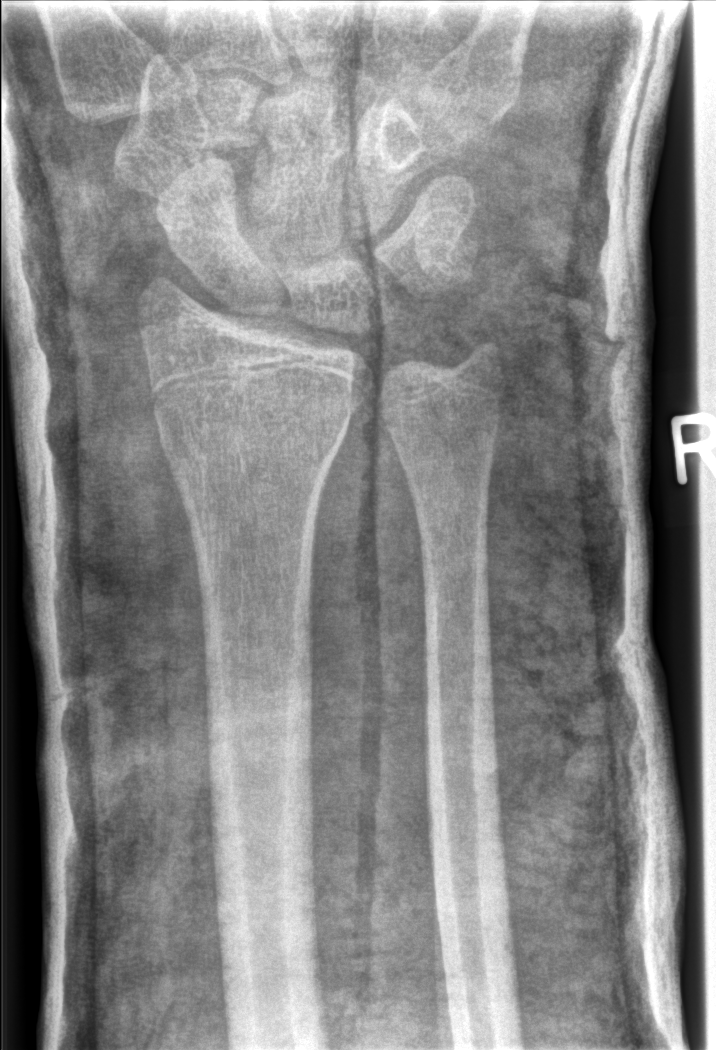
AP; Rt plain radiograph of the wrist; 16.2y M —
* Fracture present, though not clearly seen in this view.